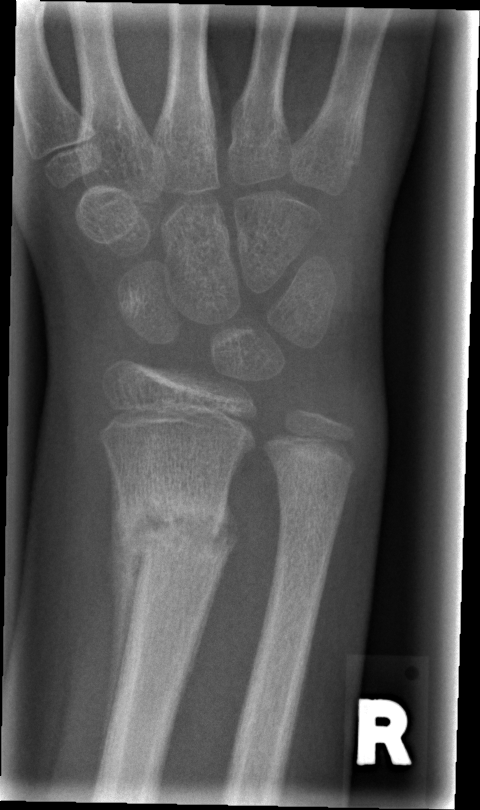

Right pediatric wrist radiograph, AP view, follow-up.
{
  "osteopenia": "present",
  "fracture": "111,488,241,575",
  "periostealreaction": "2 @ 97,508,137,763; 210,510,239,592",
  "ao": "23r-M/3.1; 23u-M/2.1"
}